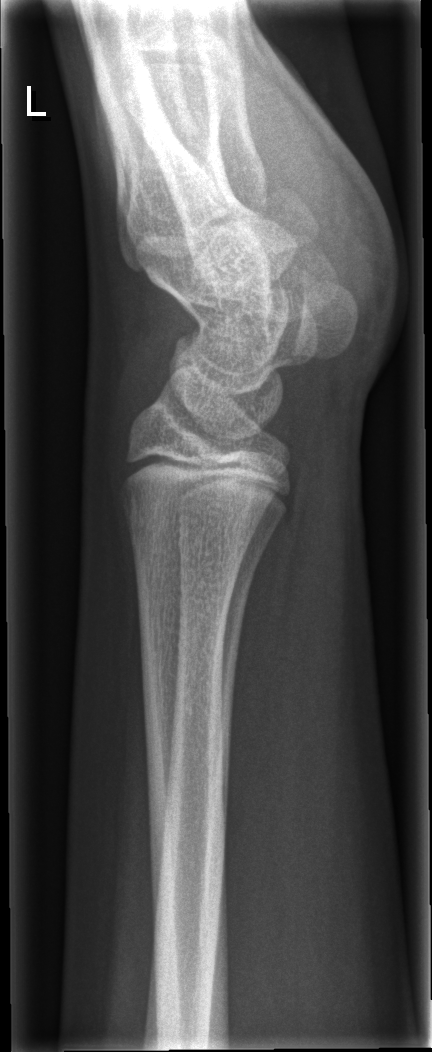
Lat projection · Lt wrist radiograph · age 12.3 y, girl · image 62.2 mm wide
Fracture: none labeled